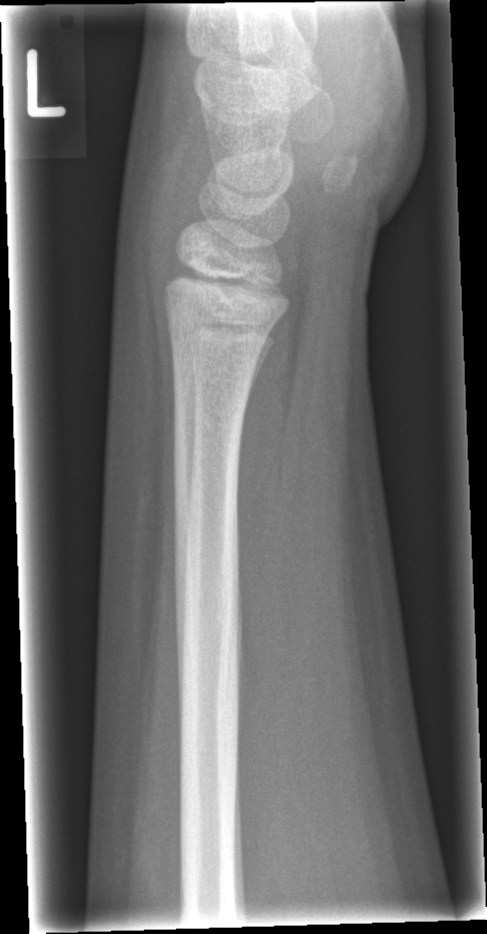

Left pediatric wrist radiograph · lat projection · 8.8-year-old girl · 70.1 mm image width:
Fx = none labeled